Rt wrist XR, posteroanterior projection, boy, 11.6 yo, subsequent exam:

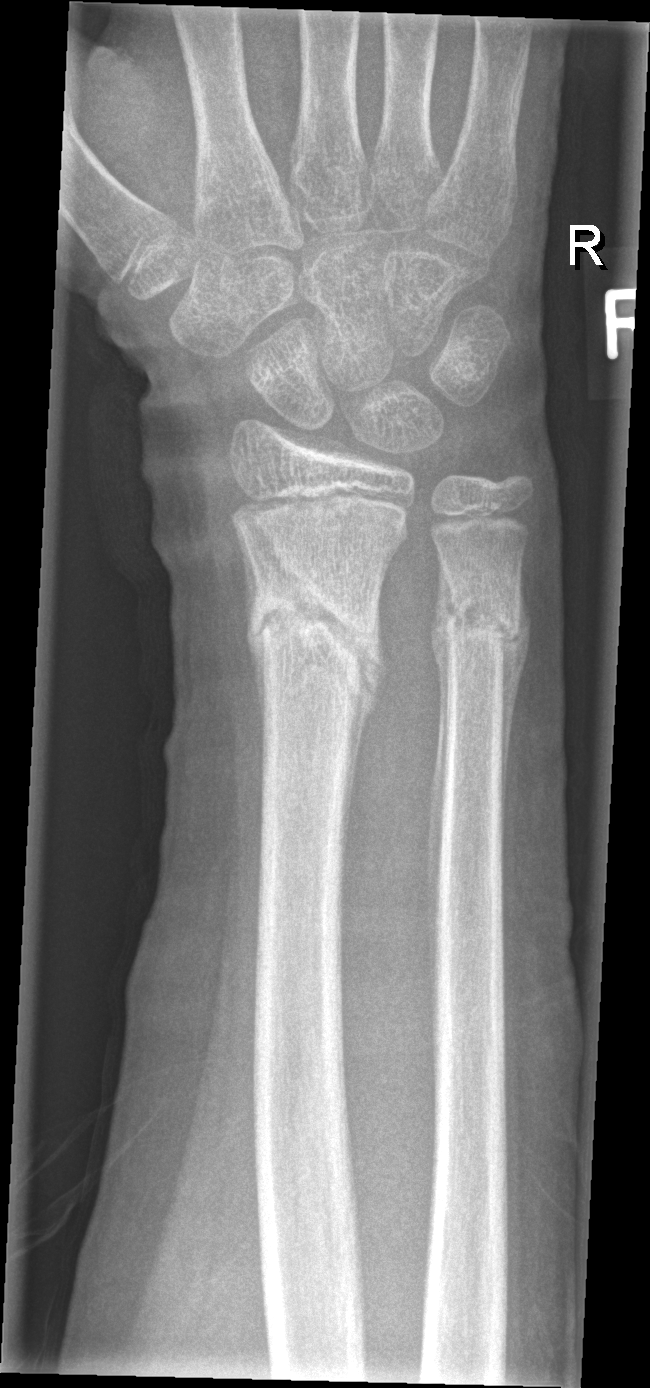
Q: Is there a fracture?
A: Bone fractures — 244,581,386,699; 437,591,528,662
Q: What is the AO/OTA classification?
A: AO/OTA classification: 23-M/3.1
Q: Locate any periosteal reaction.
A: Periosteal new bone: 342,610,384,870; 427,577,450,991; 502,592,530,808; 239,536,266,737